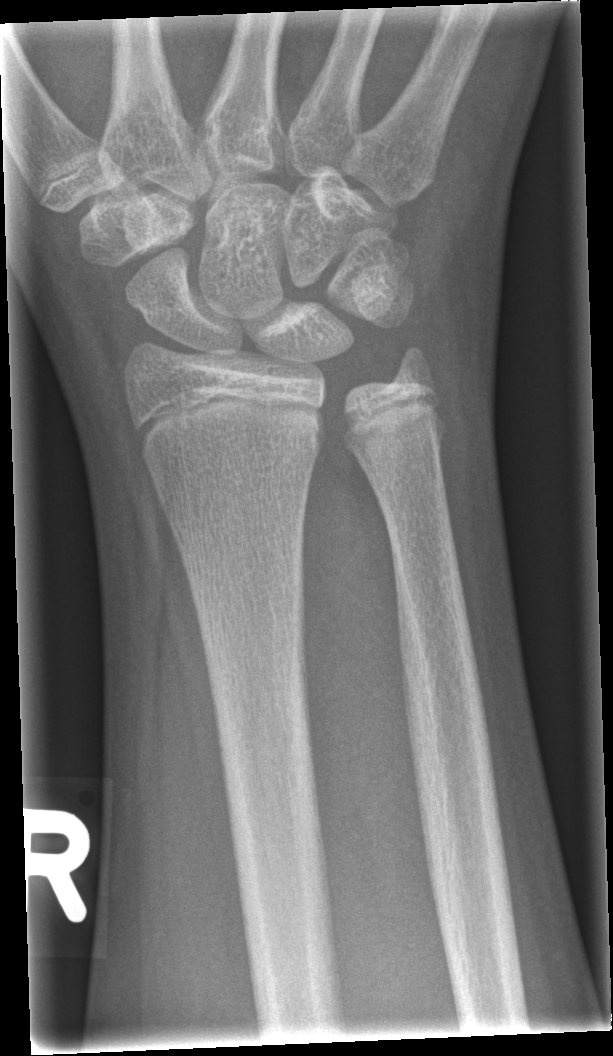 PA/AP | R plain radiograph of the wrist | equivocal findings.
- Fx: none.